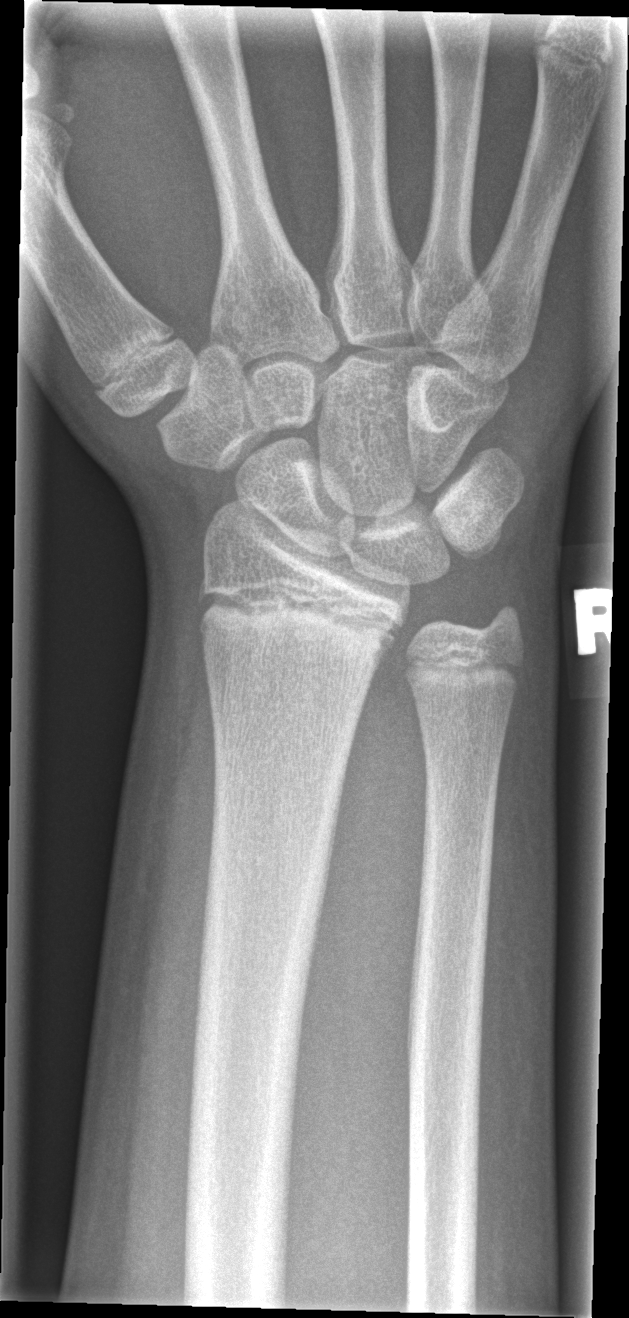

Rt wrist X-ray; AP projection; presentation radiograph; detector: Siemens
FINDINGS: No fracture labeled.